Left wrist pediatric wrist radiograph · frontal · age 13.3 y, male · acquired on Siemens · 97.6 mm image width · image size 678x910 —
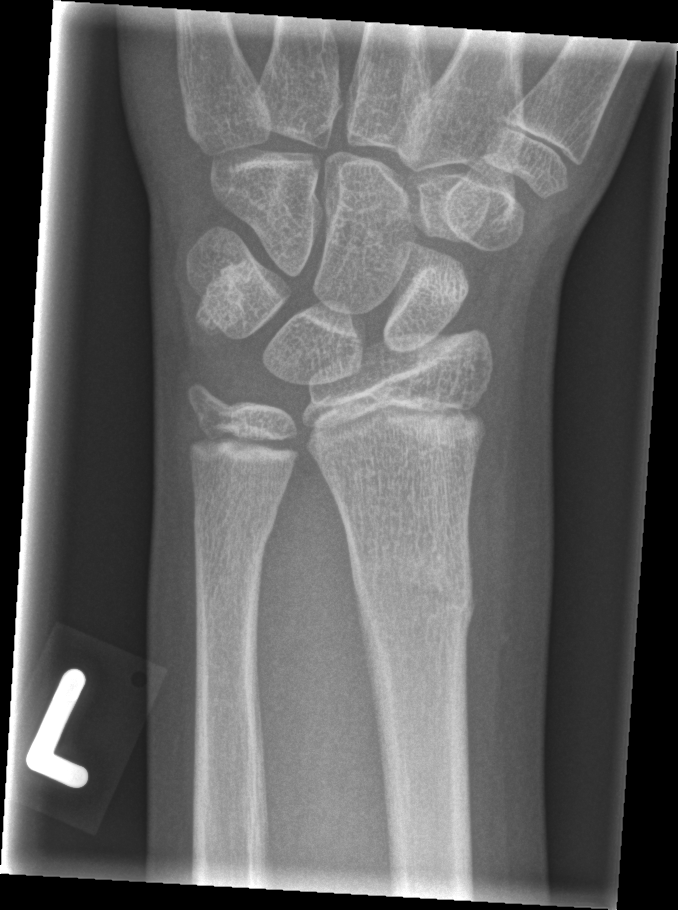 Fracture: (347, 549, 480, 641); (190, 501, 280, 554).